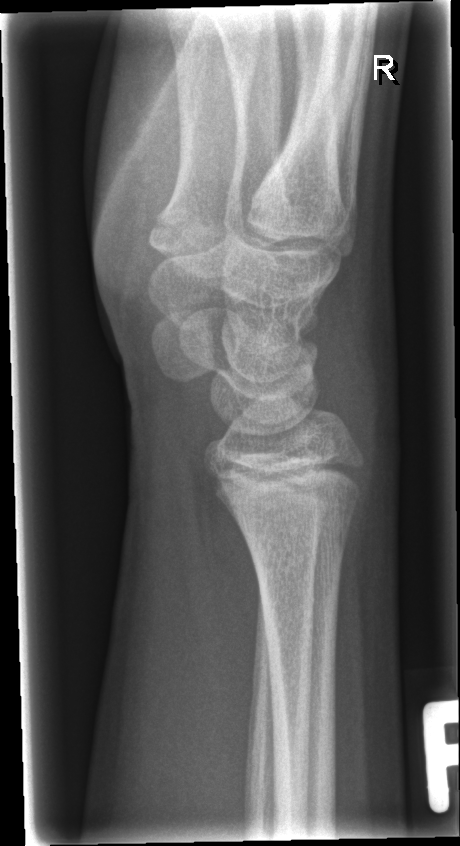 Lateral projection; right wrist pediatric wrist radiograph:
fracture: none labeled